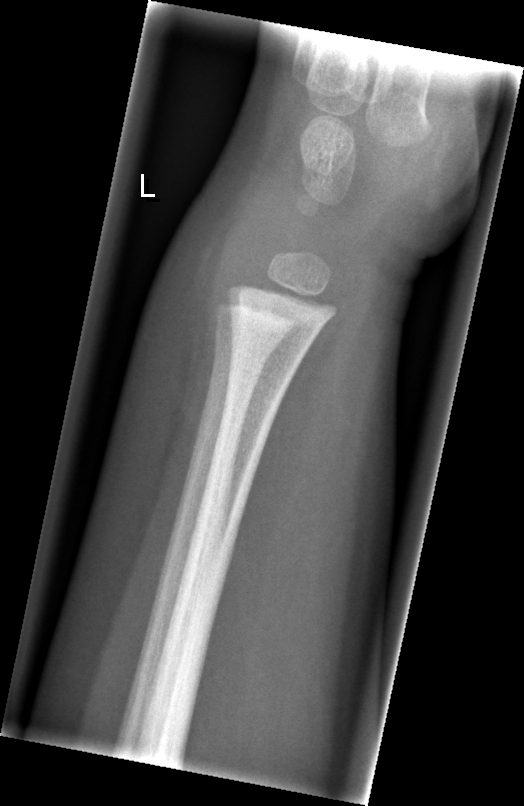
Lateral view; L wrist radiograph; 3.6y M; presentation radiograph.
Bounding boxes in image-pixel xyxy. Soft-tissue finding — [133, 148, 264, 490]. No fracture annotation.